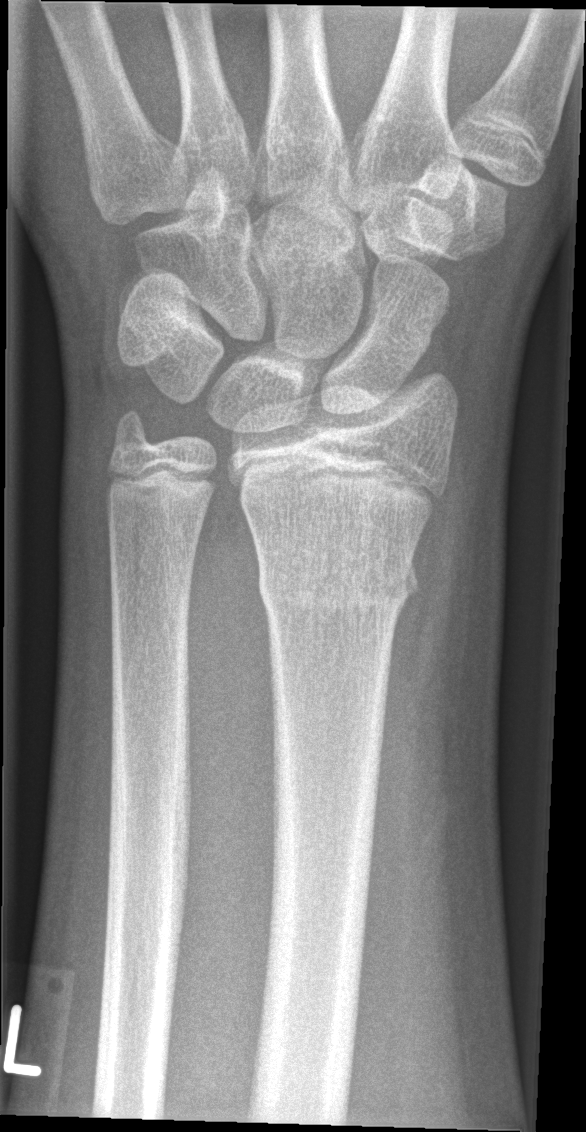 Left wrist radiograph | AP projection | Siemens —
* Fx — [x1=252, y1=550, x2=424, y2=622].